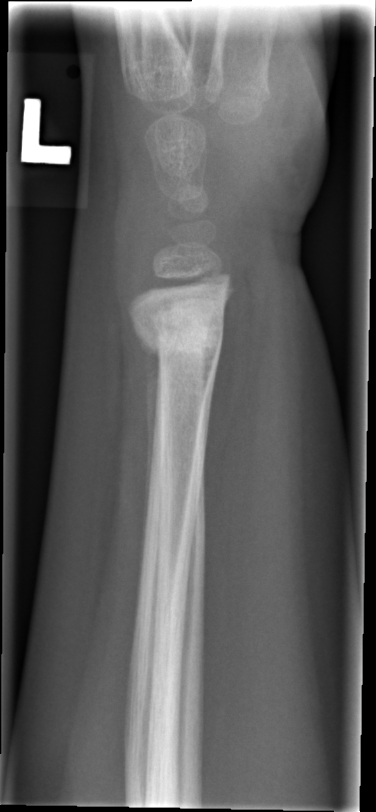

Lt pediatric wrist radiograph · lat projection · 4.9-year-old girl · 376x812 —
Bone fracture identified at [x1=123, y1=287, x2=233, y2=365]. Fracture classified AO/OTA 23-M/2.1. Periosteal thickening identified at [x1=136, y1=331, x2=162, y2=571].